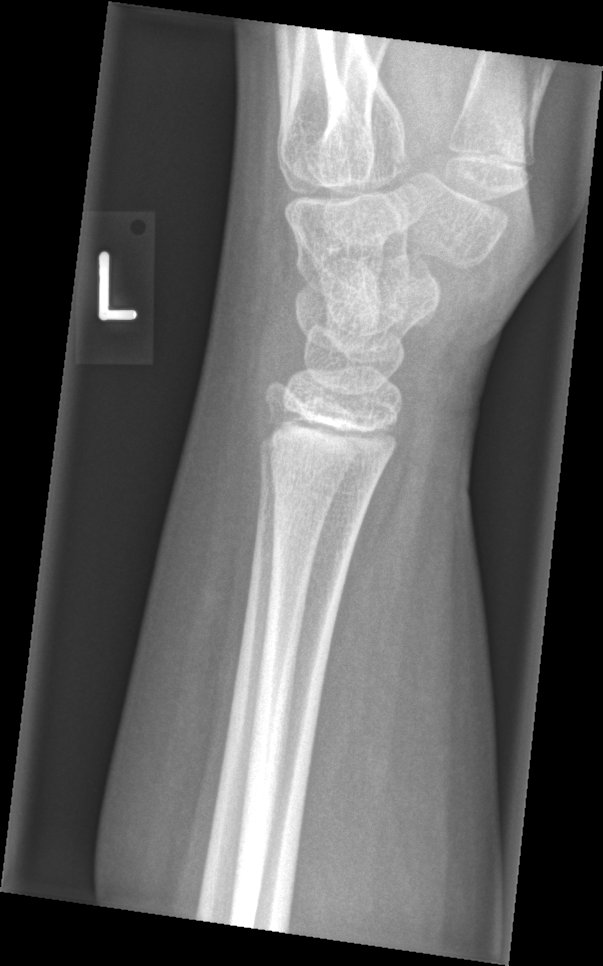
Lateral view · left wrist X-ray · 9.8-year-old girl · 603x966.
fracture: none labeled